Right wrist XR, posteroanterior view, age 6.2 y, girl.
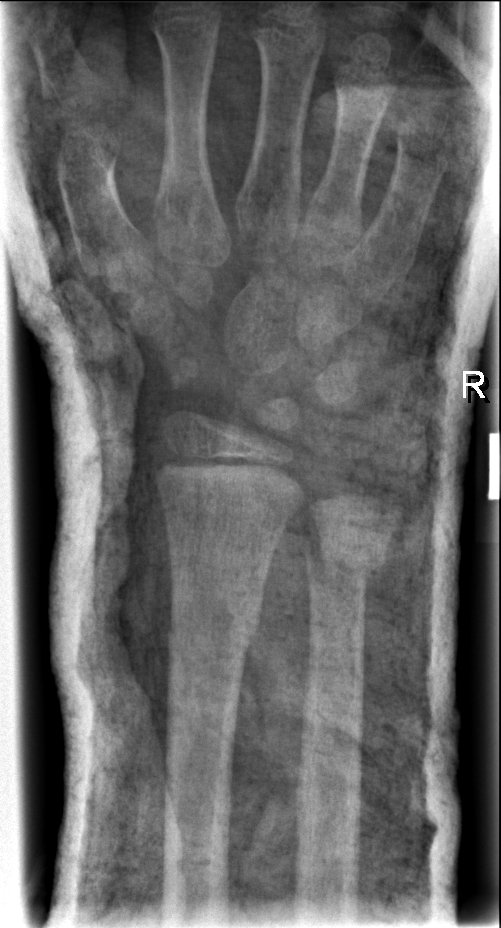 Bounding boxes in image-pixel xyxy.
Bone fracture identified at (left=298, top=527, right=386, bottom=597), (left=160, top=604, right=262, bottom=662).
Fracture classified AO/OTA 23-M/3.1.